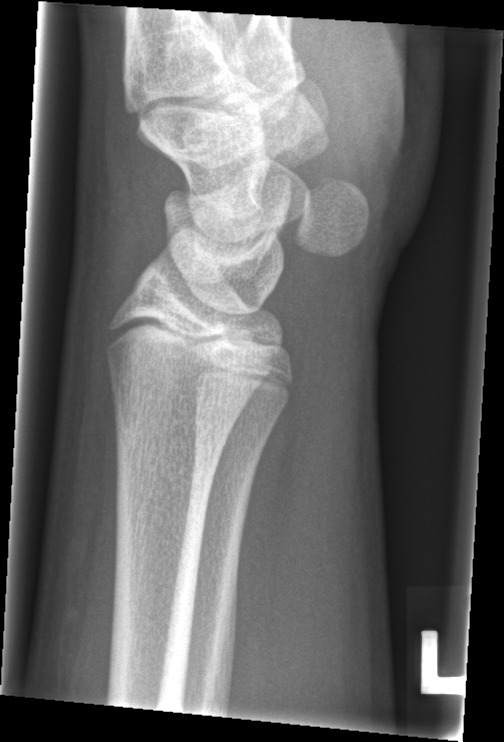 Lat projection, Lt wrist radiograph.
* No fracture labeled.